Posteroanterior · right wrist XR · imaged through cast 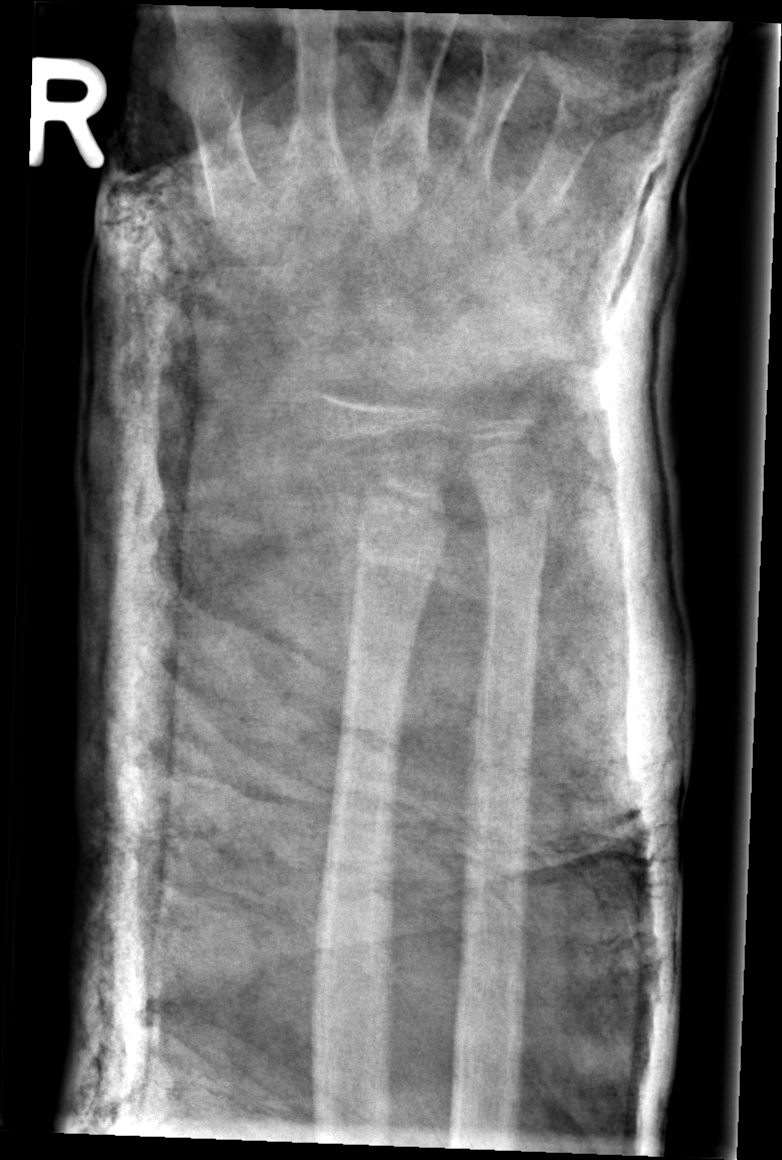
Bone fracture = 2 @ (322, 467, 451, 557), (474, 479, 555, 537)
Periosteal thickening = (309, 452, 376, 693)
AO code = 23-M/3.1